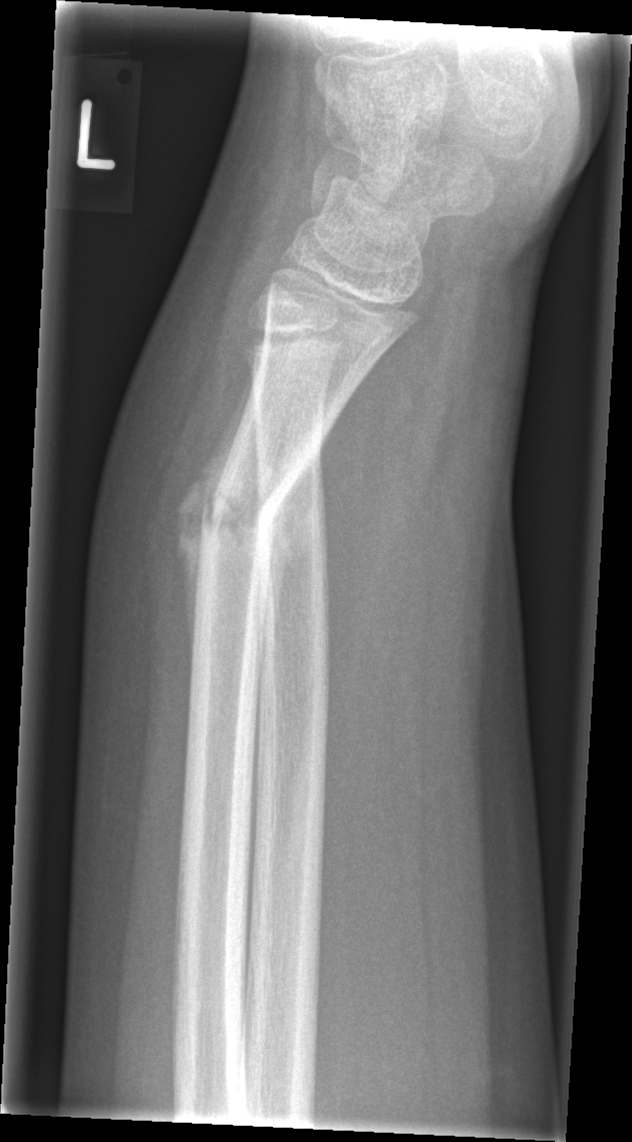
Lateral, Lt plain radiograph of the wrist, pediatric patient (male, age 9), subsequent exam:
Boxes as x1,y1,x2,y2 (top-left / bottom-right, pixel units). Fracture classified AO/OTA 23r-M/3.1. Decreased bone density (osteopenia). Periosteal reaction — <174,339>-<267,688> <258,443>-<323,688>. One fracture at <192,482>-<283,563>.